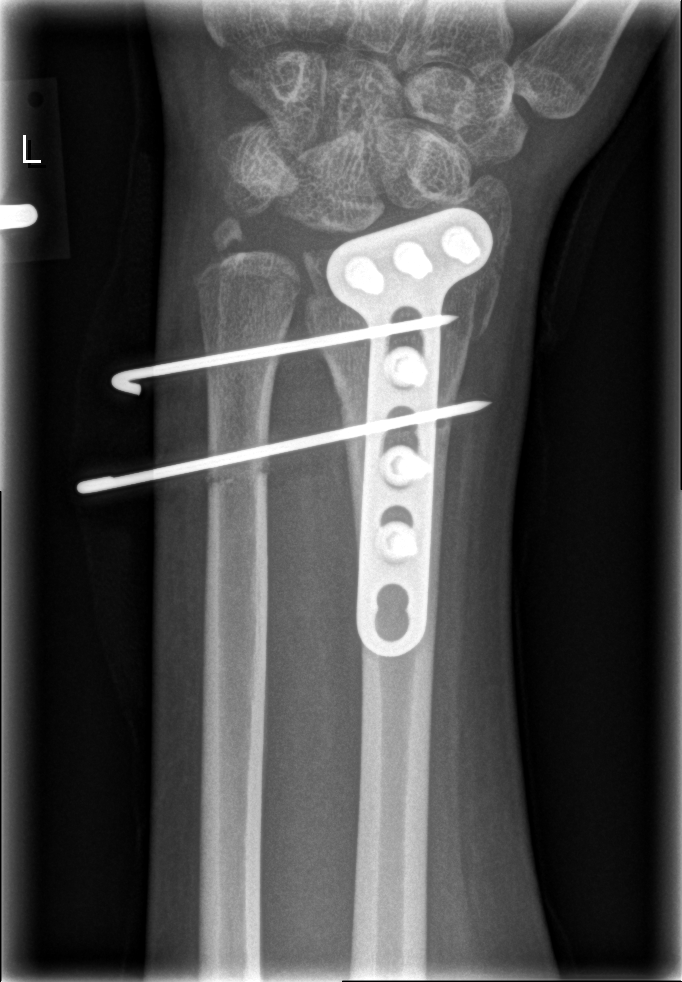 Posteroanterior view; L wrist plain film; 15.4-year-old girl —
{
  "fracture": "2 @ (303, 275, 504, 350) (195, 214, 266, 289)",
  "ao": "23r-M/3.1; 23u-E/7",
  "metal": "1 @ (59, 208, 496, 656)",
  "boneanomaly": "(204, 462, 271, 489)"
}